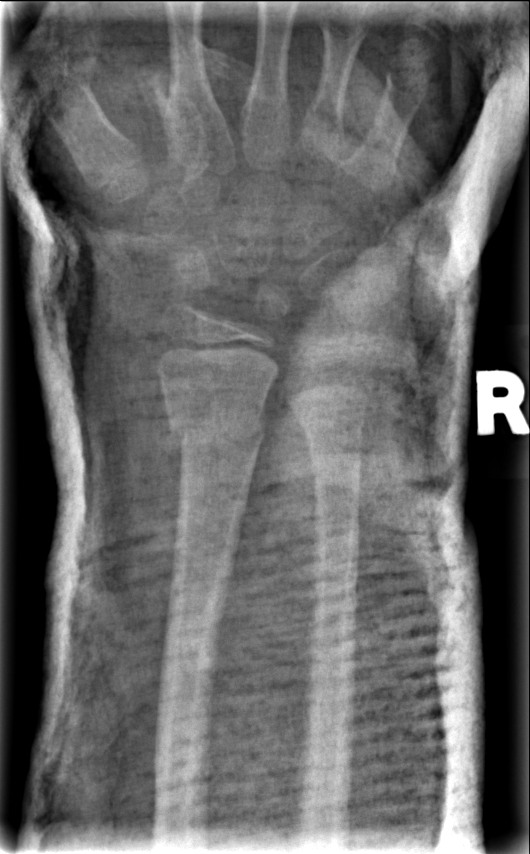 Posteroanterior projection | right pediatric wrist radiograph | 5.7-year-old girl | follow-up | Siemens
• Coordinates are [x1, y1, x2, y2] in image pixels.
• Bone fracture: [x1=162, y1=406, x2=269, y2=464], [x1=291, y1=398, x2=370, y2=447].